Right plain radiograph of the wrist | lateral view | boy, 5.9 yo | cast in situ | detector: Siemens:
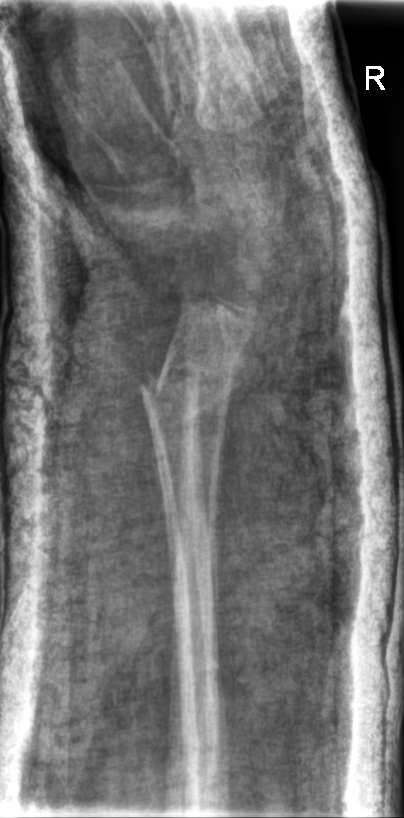   ao: 23r-M/3.1
  fracture: 1 @ bbox(135, 366, 234, 423)